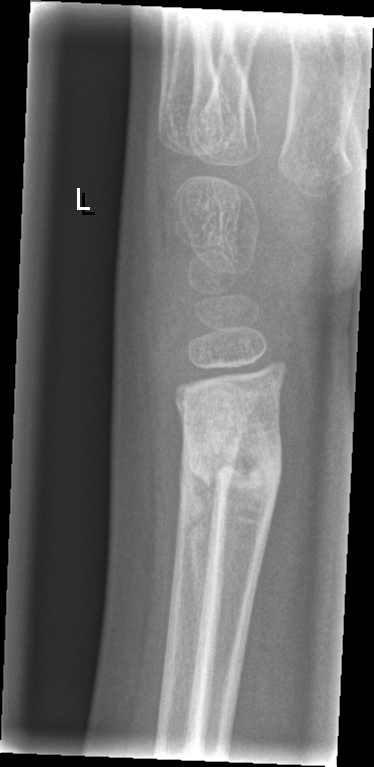 Lat view | left wrist plain film —
(bounding boxes in image-pixel xyxy)
periosteal thickening = 1 @ 183,445,215,629
bone fracture = 1 @ 180,421,287,506
osteopenia = present